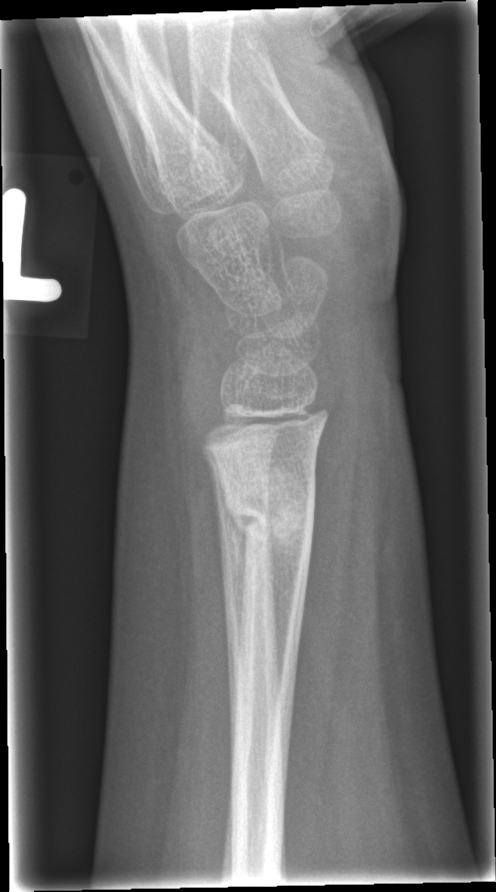

Lt plain radiograph of the wrist | lateral projection | male, 6.6 yo | 71.4 mm image width —
- Pixel coordinates, top-left origin, xyxy.
- Decreased bone density (osteopenia).
- AO/OTA classification: 23-M/2.1.
- One bone fracture at (222, 462, 320, 569).